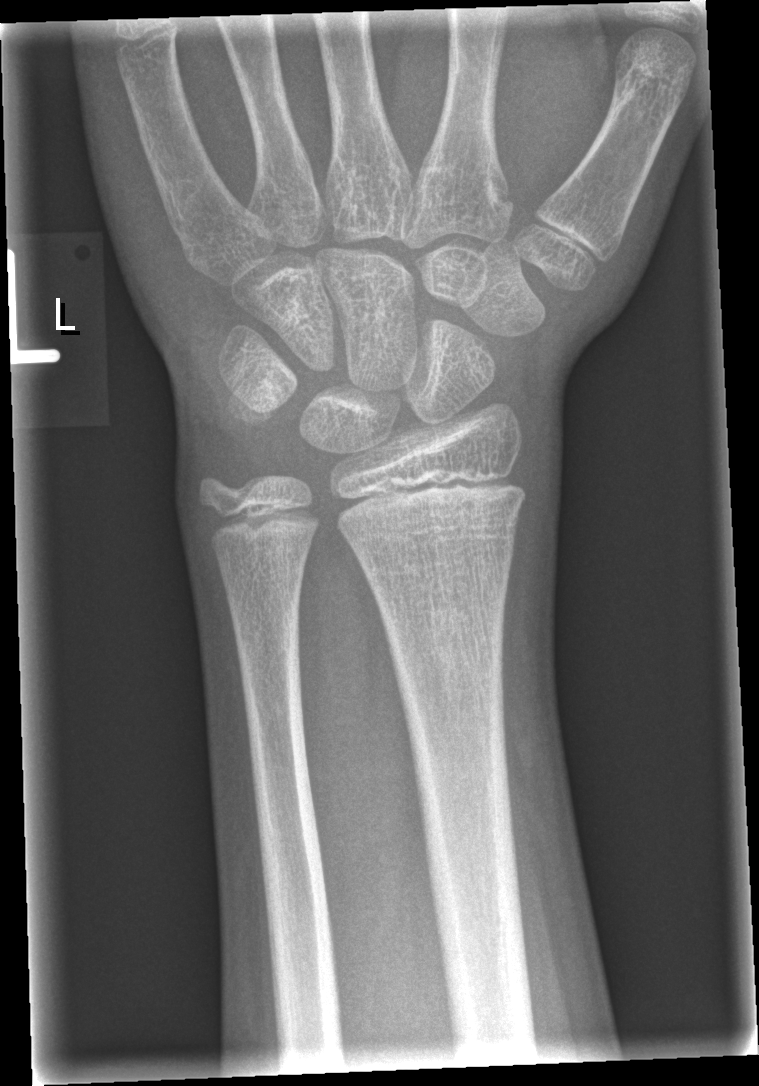

Frontal view · Lt plain radiograph of the wrist · age 11.9 y, male · presentation radiograph · image width 109.3 mm · 759 x 1086 px.
{"fracture": "none labeled"}